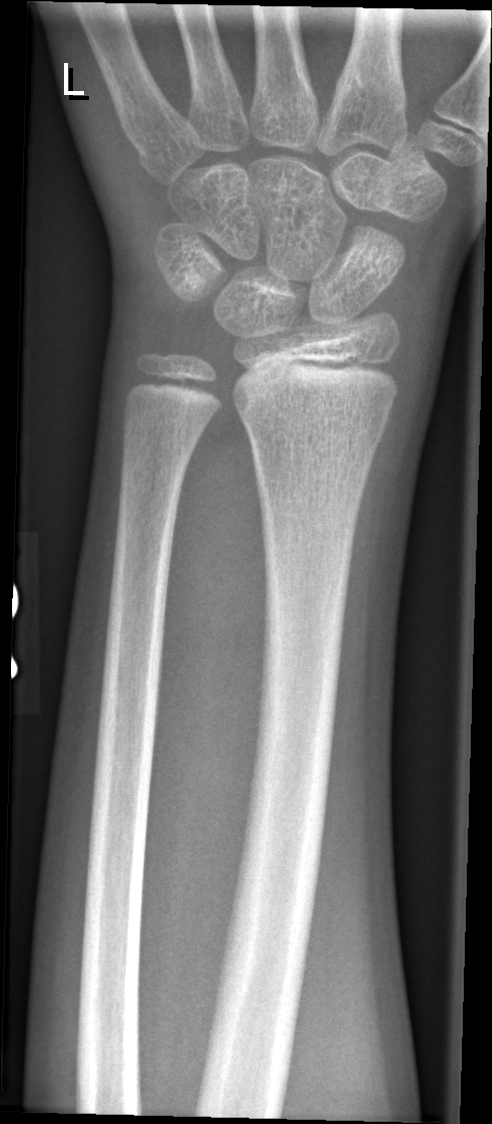

L wrist radiograph, posteroanterior, 8.2y F
One fracture at [x1=245, y1=410, x2=387, y2=475].